PA, left wrist radiograph, pediatric patient (boy, age 13.6), Siemens, 496x910.

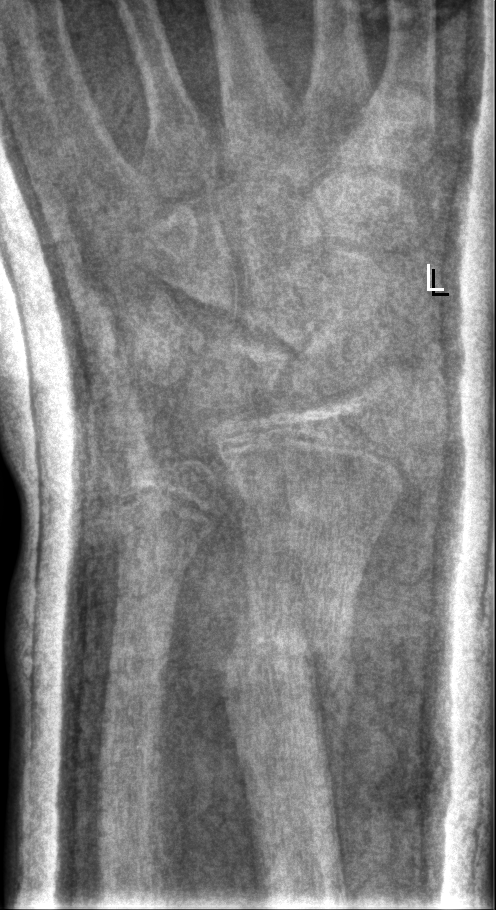
{"_coords": "pixel coordinates, top-left origin, xyxy", "periostealreaction": "1 @ [x1=307, y1=629, x2=354, y2=890]", "fracture": "[x1=213, y1=624, x2=353, y2=702]"}